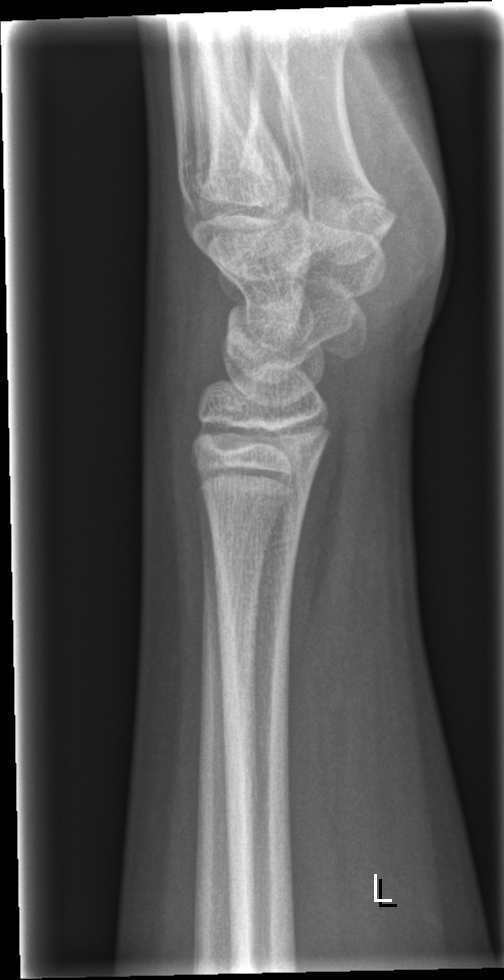
L wrist radiograph, lateral, age 10.1 y, girl.
No Fx annotated.